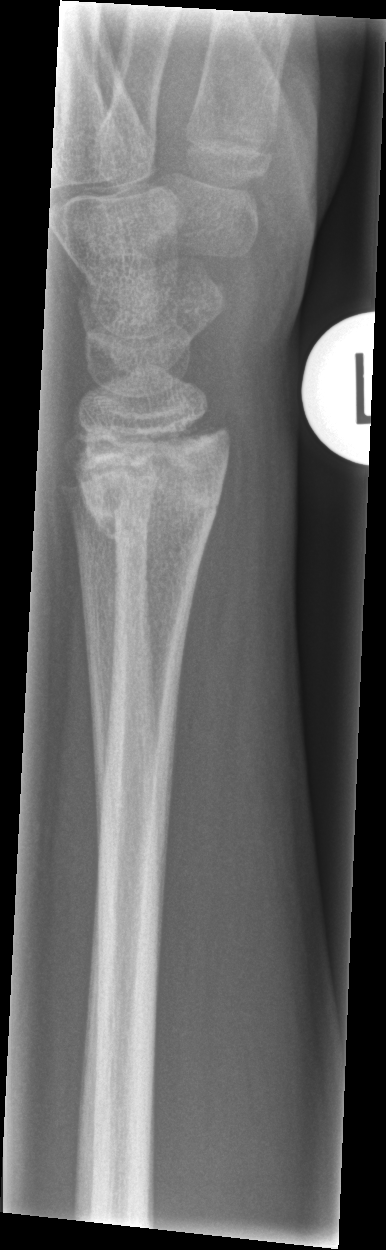

Lat view, L pediatric wrist radiograph, index exam, detector: Siemens, image size 386x1250.
  ao: 23r-M/3.1
  fracture: 1 @ 81,440,224,553